PA/AP projection · R wrist X-ray · boy, 11.6 yo 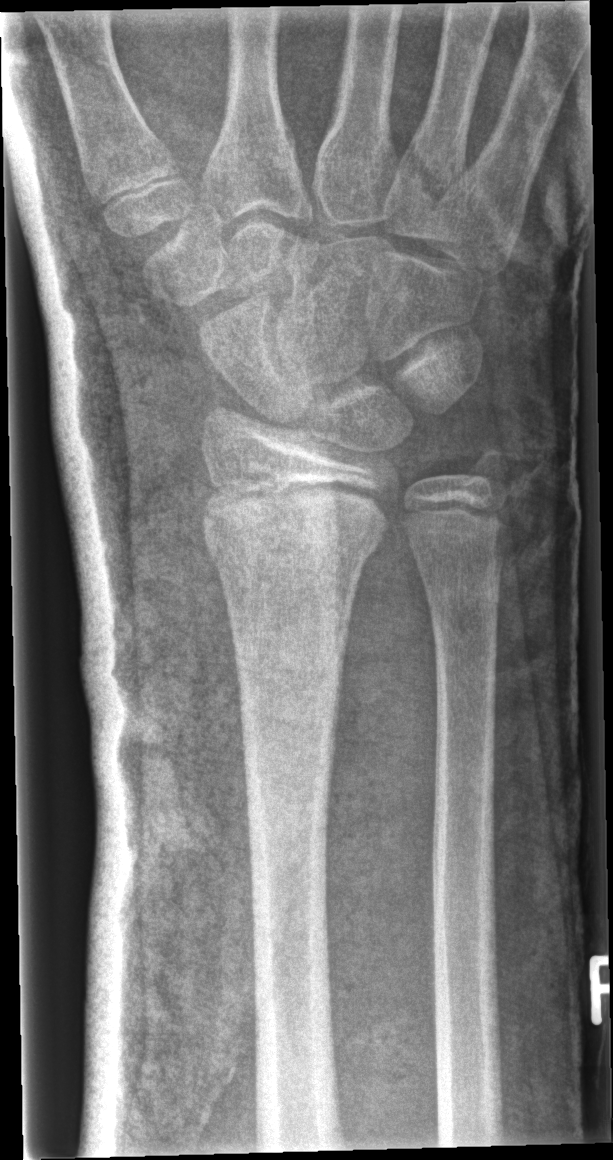 Fx: 2 @ [x1=205, y1=523, x2=387, y2=591] [x1=451, y1=439, x2=515, y2=514]